Right plain radiograph of the wrist; posteroanterior view; girl, 4.2 yo; image width 56.6 mm —
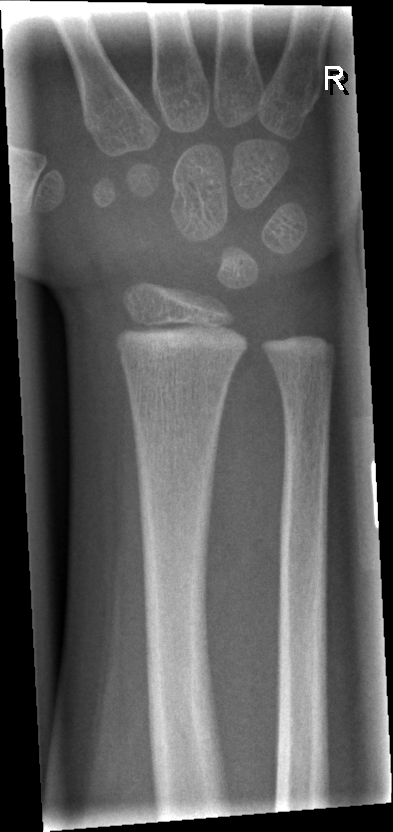

{
  "fracture": "none labeled"
}